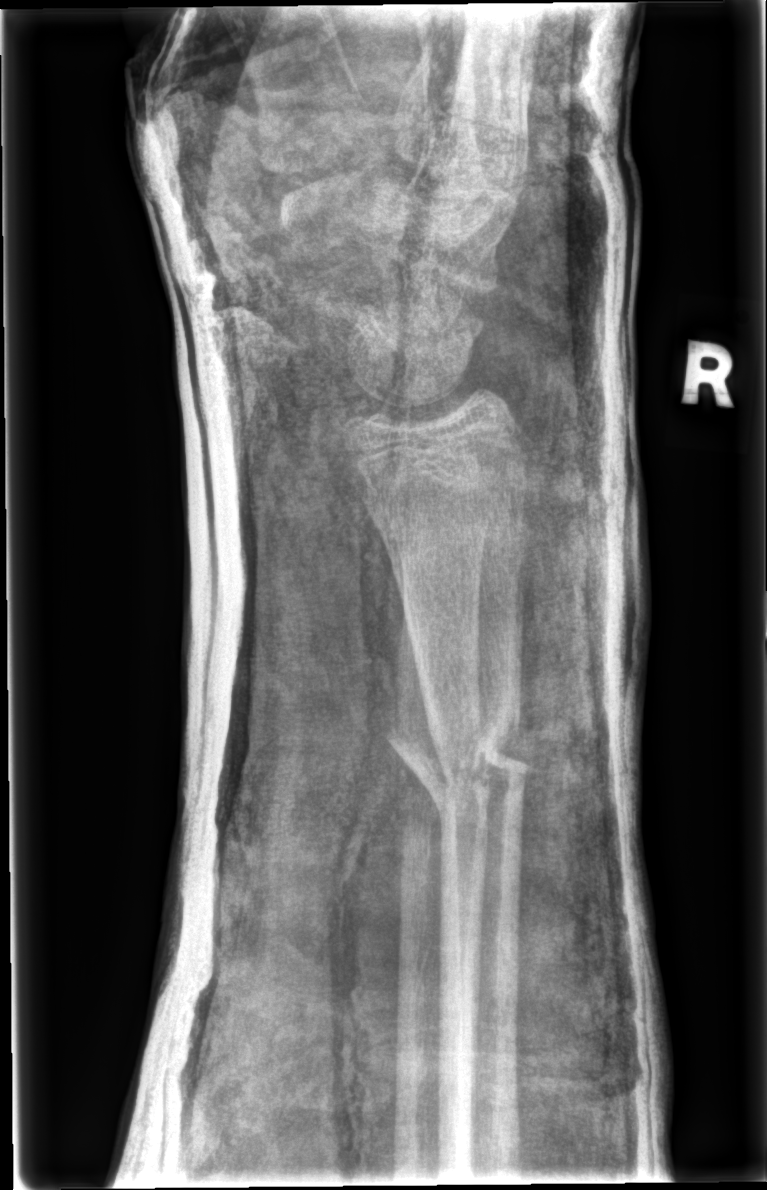 Right wrist X-ray, lateral view, pediatric patient (male, age 14.3), cast present, image width 110.4 mm:
FINDINGS — (pixel coordinates, top-left origin, xyxy) Fracture classified AO/OTA 23-M/3.1. Fracture identified at 385 710 531 818.